L wrist plain film · lat projection · boy, 14 yo · presentation radiograph:
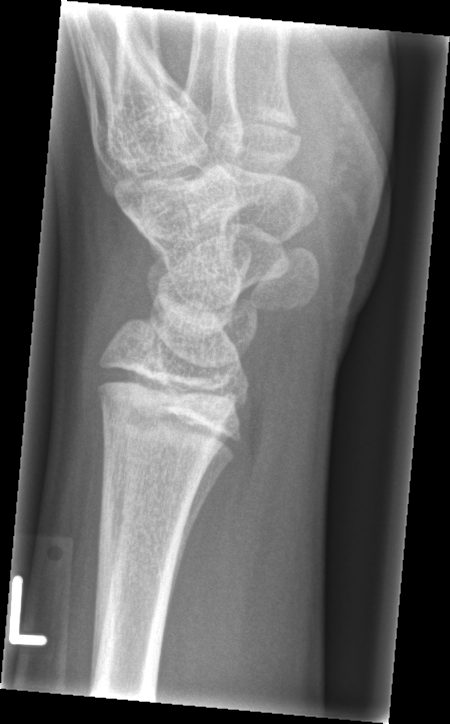
Fracture: none labeled.